Lat, L plain radiograph of the wrist, detector: Siemens: 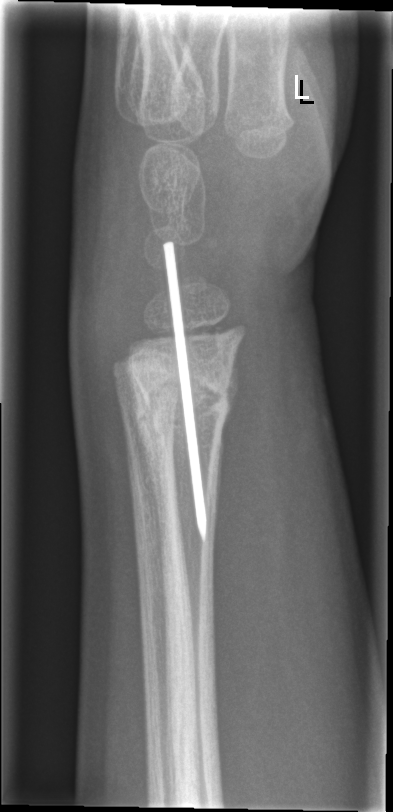
Periosteal new bone: 214 351 243 523
Fx: 120 350 239 432
Osteopenia: present
Hardware: 1 @ 160 238 209 544